Left wrist radiograph · posteroanterior · follow-up · in cast · 580 by 1033 pixels — 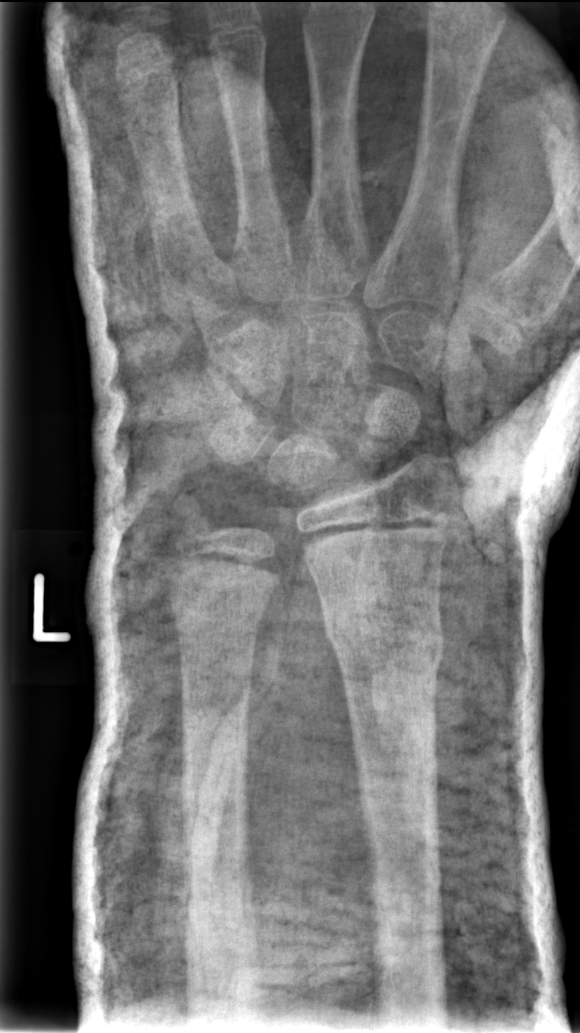

Two Fx at [318, 601, 447, 679] [159, 569, 276, 628]. AO code 23-M/2.1.